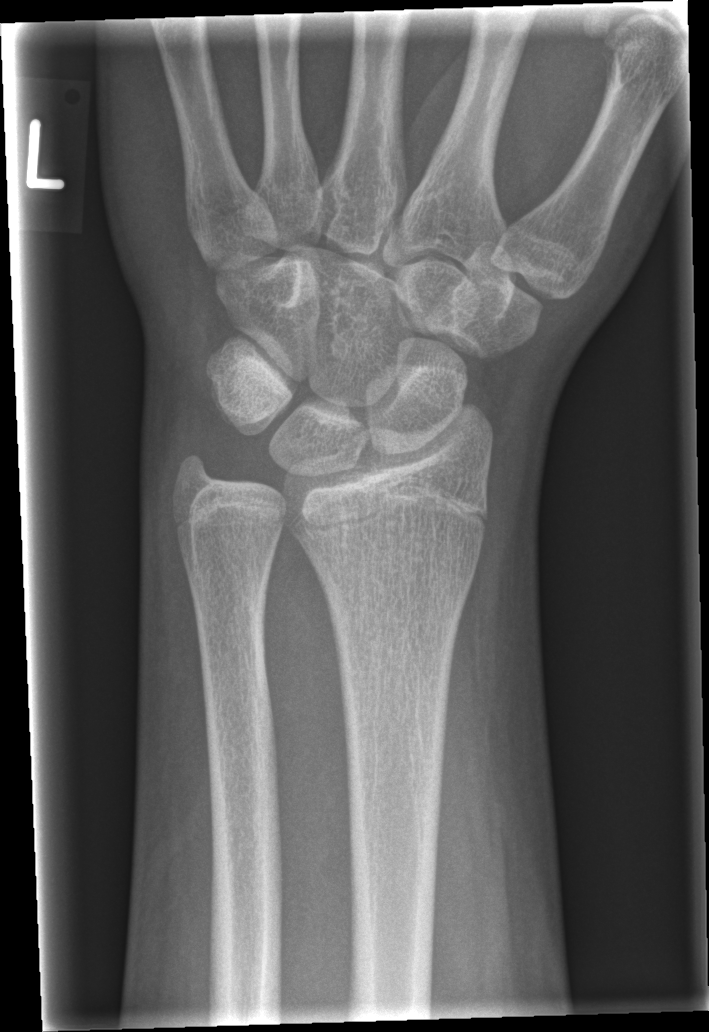 Left wrist XR, AP view, 15-year-old girl, presentation radiograph
* Fracture present, but no bounding box because it is not clearly seen in this view.